AP view, R wrist radiograph, age 10.8 y, male, cast in situ

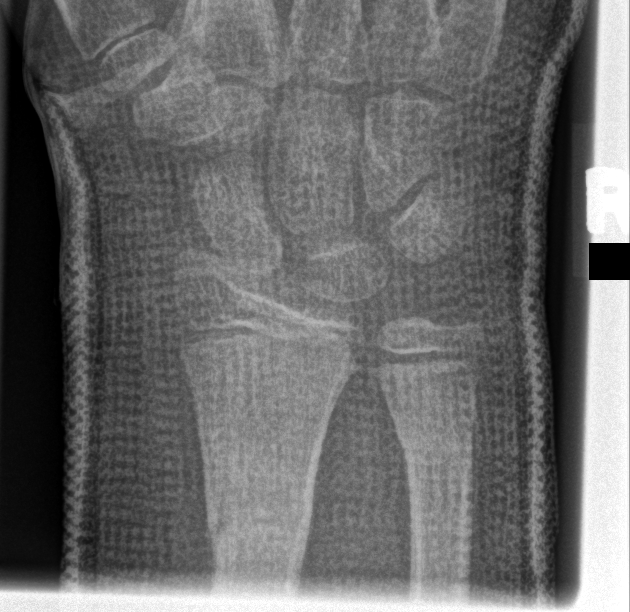 FINDINGS — Two bone fractures at 203 485 314 555
  393 417 478 476.